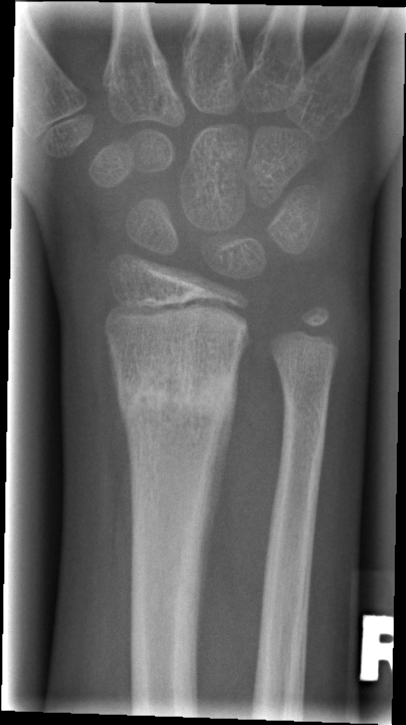

Posteroanterior, R pediatric wrist radiograph.
* Coordinates are [x1, y1, x2, y2] in image pixels.
* Fx — 116 354 237 441.
* AO/OTA classification: 23r-M/2.1.
* Periosteal new bone identified at 194 359 239 651.
* Decreased bone density (osteopenia).